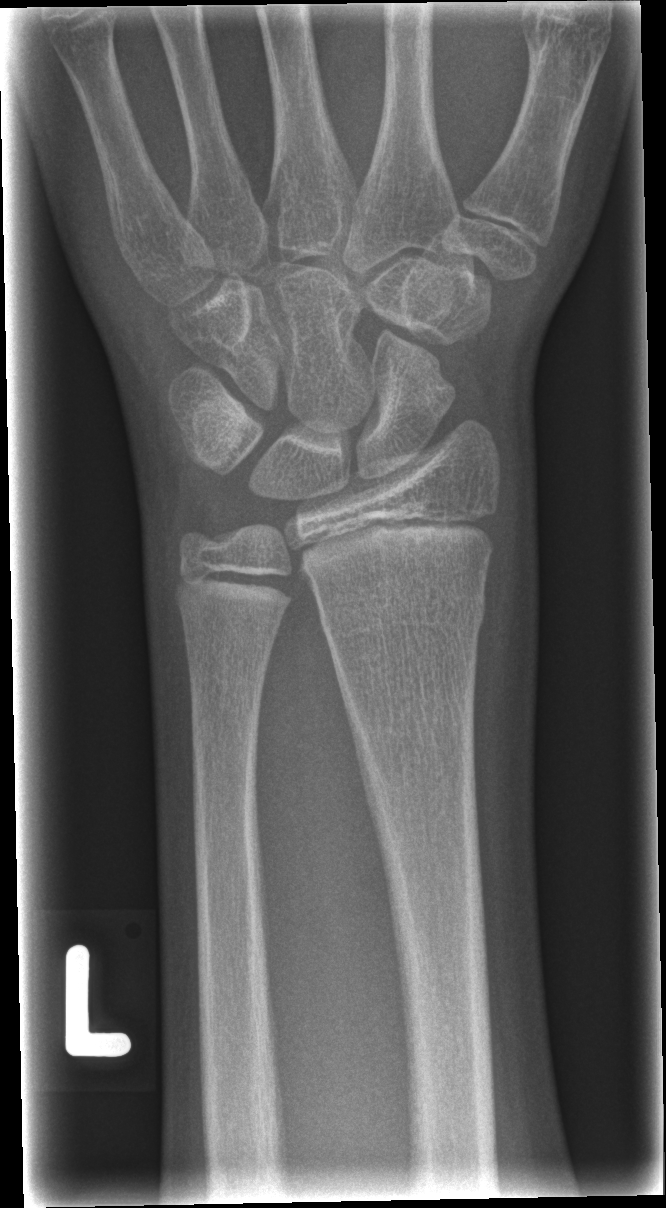 Left wrist radiograph | frontal projection | presentation radiograph.
(boxes as x1,y1,x2,y2 (top-left / bottom-right, pixel units))
bone fracture = 314,579,488,662 | 171,561,299,617